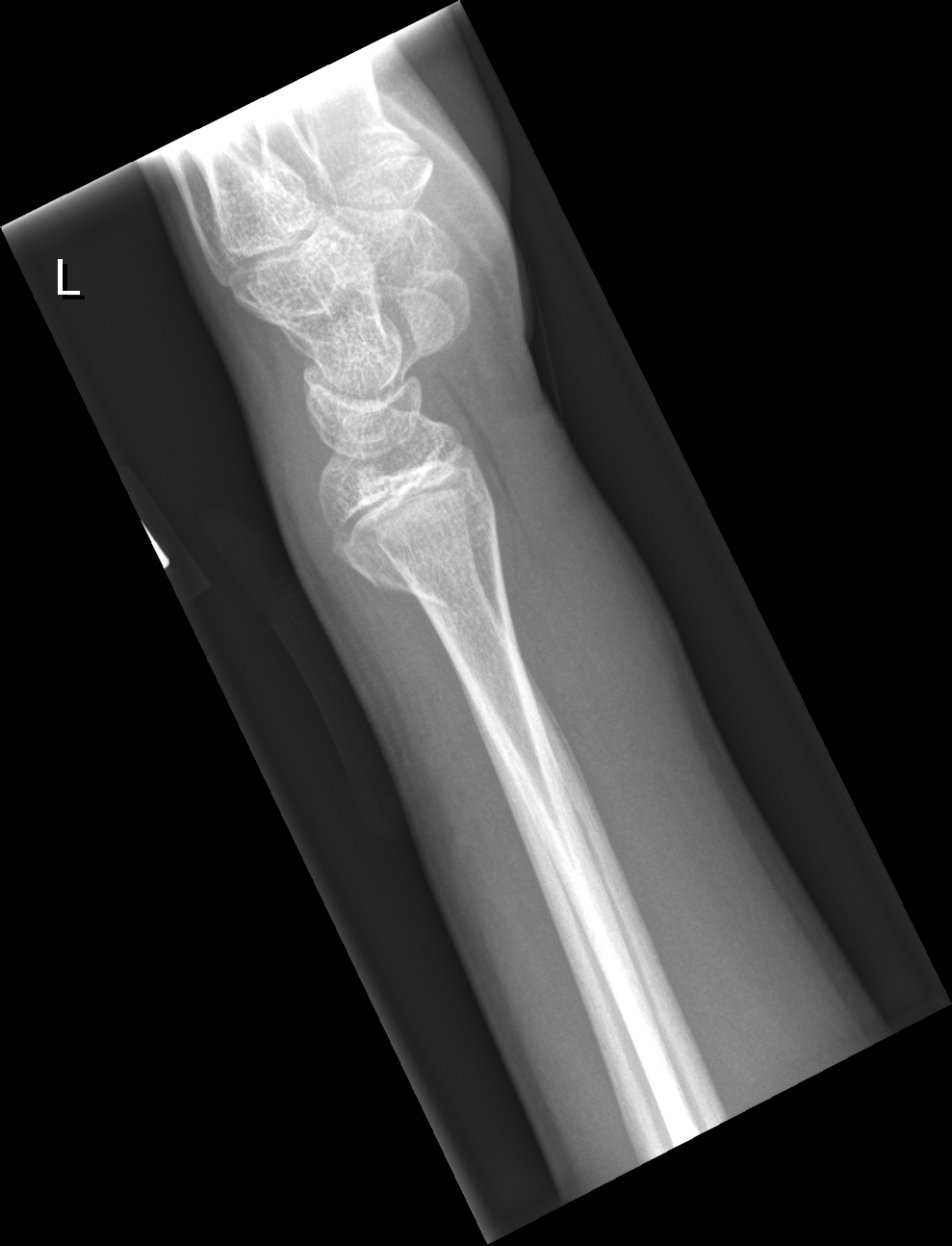
L pediatric wrist radiograph | lateral view | 952x1246 —
Fx: 1 @ 343,466,506,615
soft-tissue finding: 1 @ 493,408,692,873
AO/OTA: 23r-M/2.1